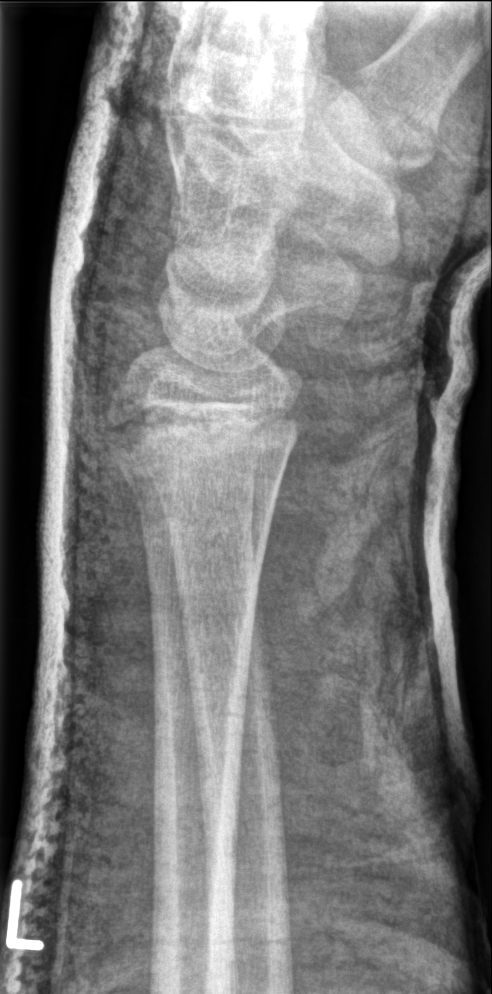

Lat projection · Lt wrist X-ray · age 15.3 y, boy · cast present · acquired on Siemens:
Q: Is there a fracture?
A: Bone fracture identified at [x1=105, y1=397, x2=304, y2=506]